PA/AP, right wrist radiograph, follow-up, 545 x 644 px:
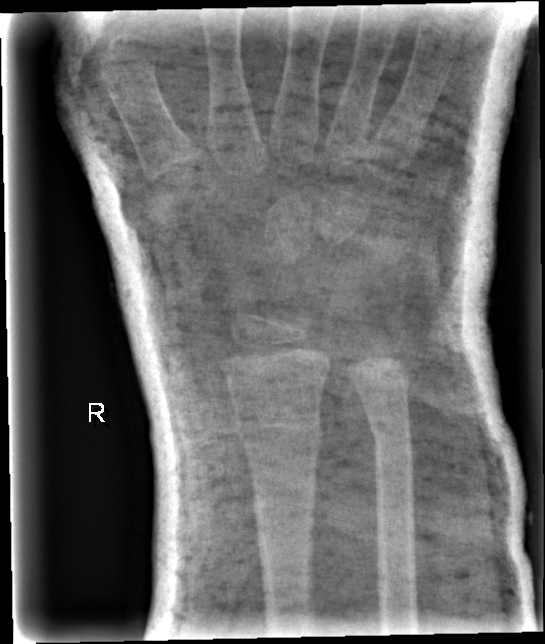 Fx: [x1=228, y1=410, x2=324, y2=466], [x1=363, y1=416, x2=417, y2=463]. AO code 23r-M/3.1; 23u-M/2.1.